PA; Rt wrist XR; index exam; 570 by 776 pixels. 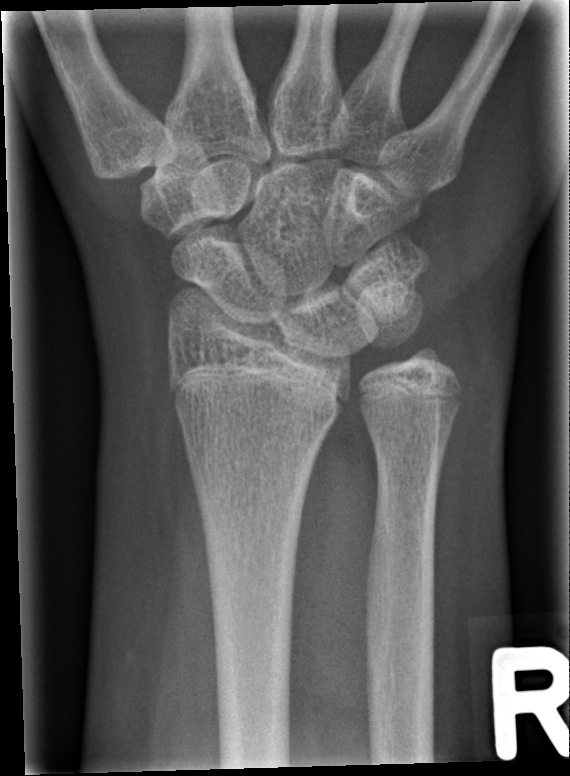

fracture = none labeled